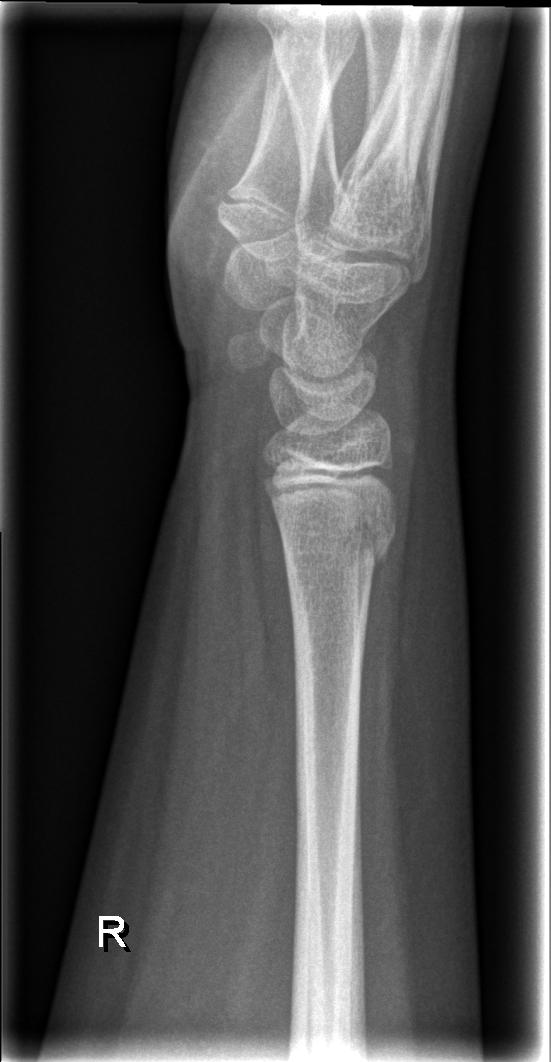

Lat · Rt wrist radiograph · 10.2y F:
* Fracture — bbox(275, 488, 397, 592).
* AO code 23r-M/3.1; 23u-E/7.